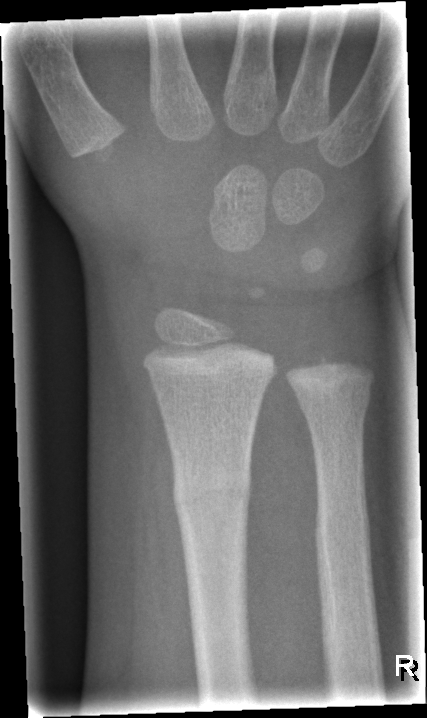 R wrist radiograph; posteroanterior projection; pediatric patient (boy, age 3.4); 427 x 718 px.
Fx: [172, 458, 255, 522]; [308, 496, 375, 561]; [293, 382, 374, 422]
AO classification: 23r-M/3.1; 23u-M/2.1